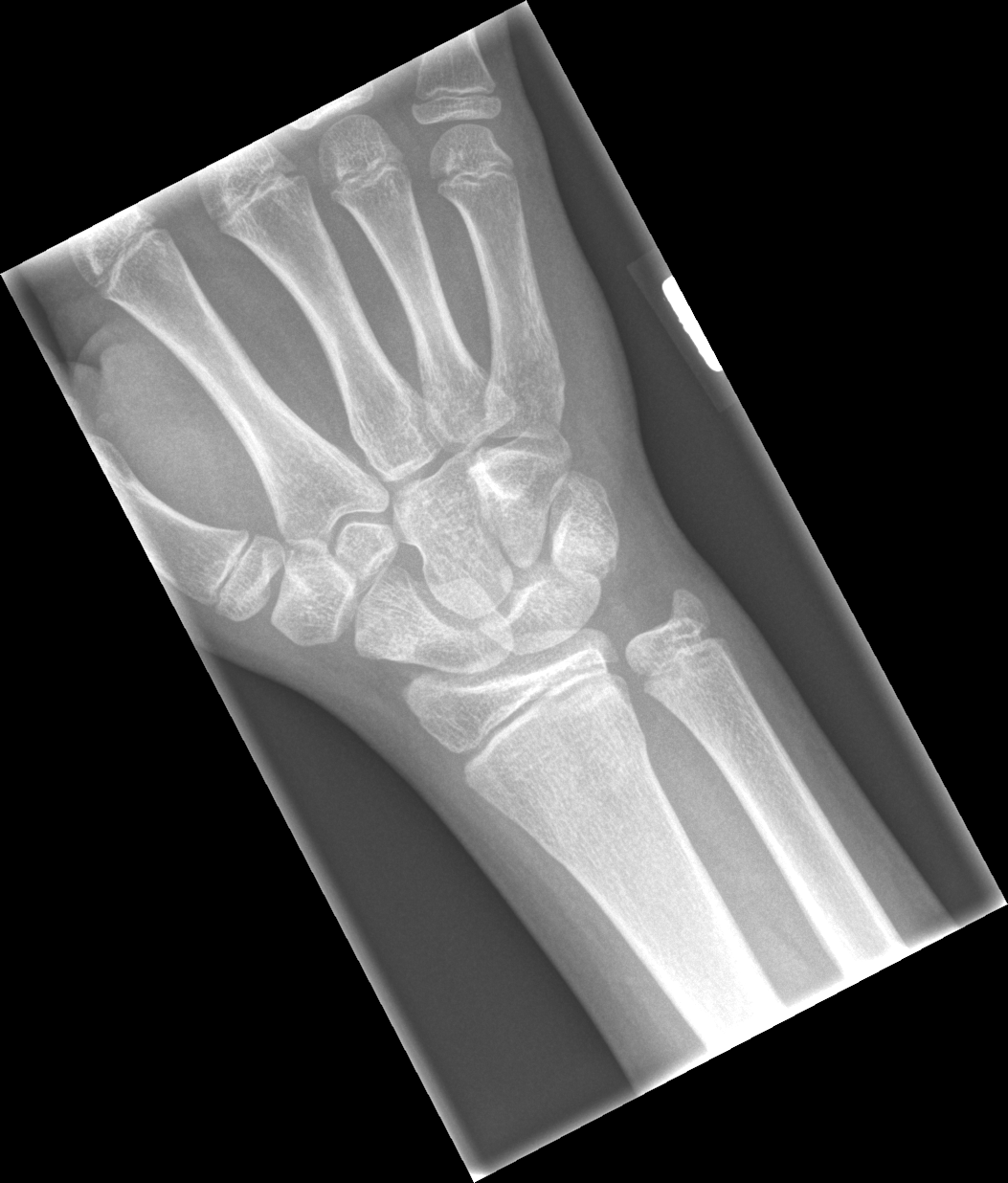

Posteroanterior, Rt wrist XR, image width 151.6 mm, 1008 by 1183 pixels:
Findings: (coordinates are [x1, y1, x2, y2] in image pixels) Fracture identified at [514, 699, 654, 875].